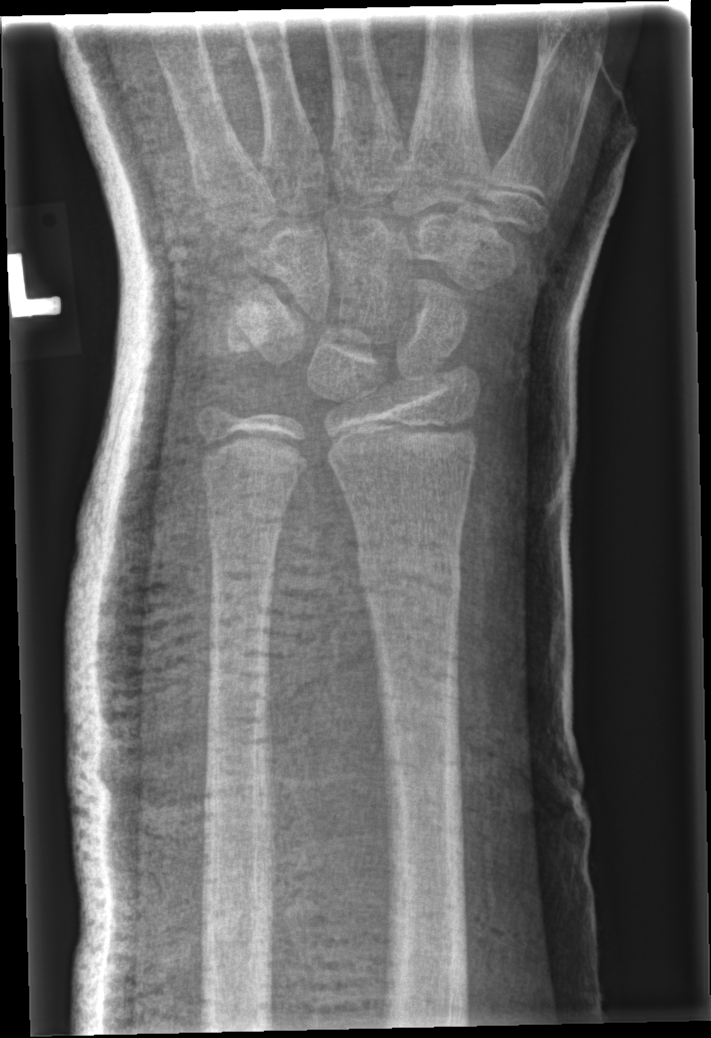

Posteroanterior · L wrist plain film · 9.6y F · subsequent exam · imaged through cast · acquired on Siemens · 102.4 mm image width
(bounding boxes in image-pixel xyxy)
fracture = 2 @ (354, 541, 466, 610) (201, 501, 291, 558)